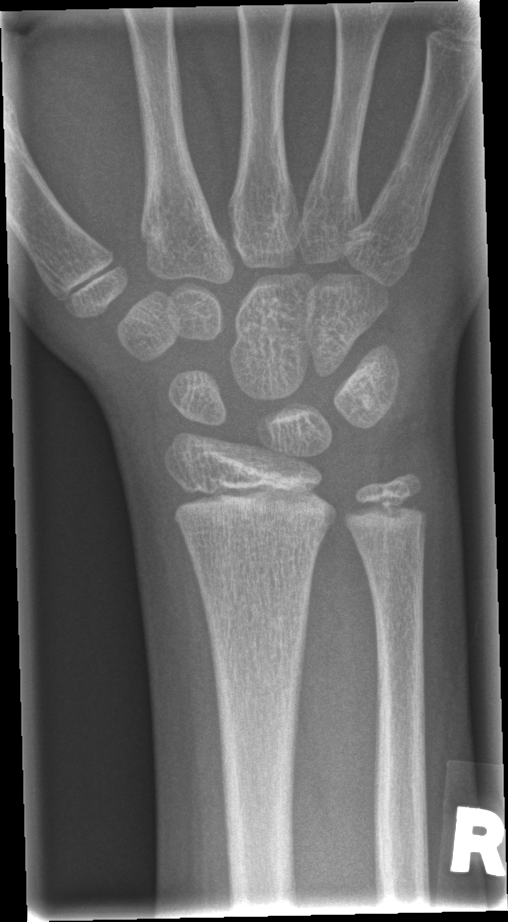 Rt wrist radiograph | AP view
No fracture annotation.